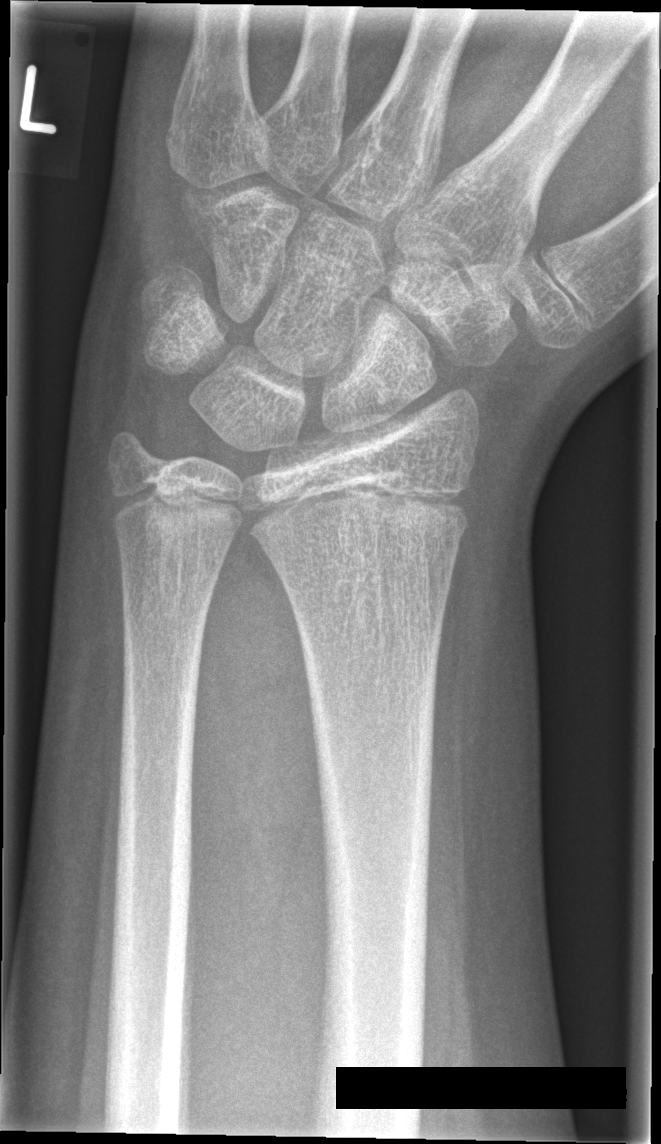
L wrist radiograph; PA/AP view; age 13.2 y, male.
Bone fracture: none labeled
Osteopenia: present